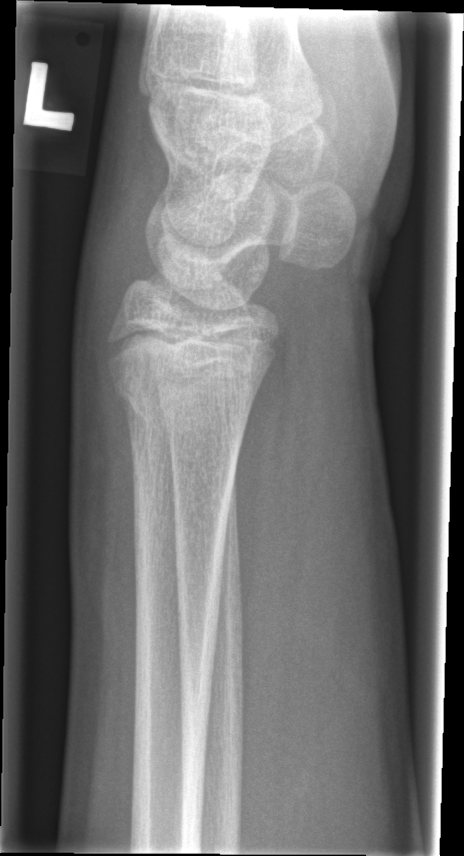

Lt wrist XR · lat projection · 11.8-year-old female.
• Boxes as x1,y1,x2,y2 (top-left / bottom-right, pixel units).
• One fracture at bbox(110, 371, 253, 454).
• Fracture classified AO/OTA 23r-M/2.1.